Left wrist XR; PA; 6.7y F; follow-up study; cast present:
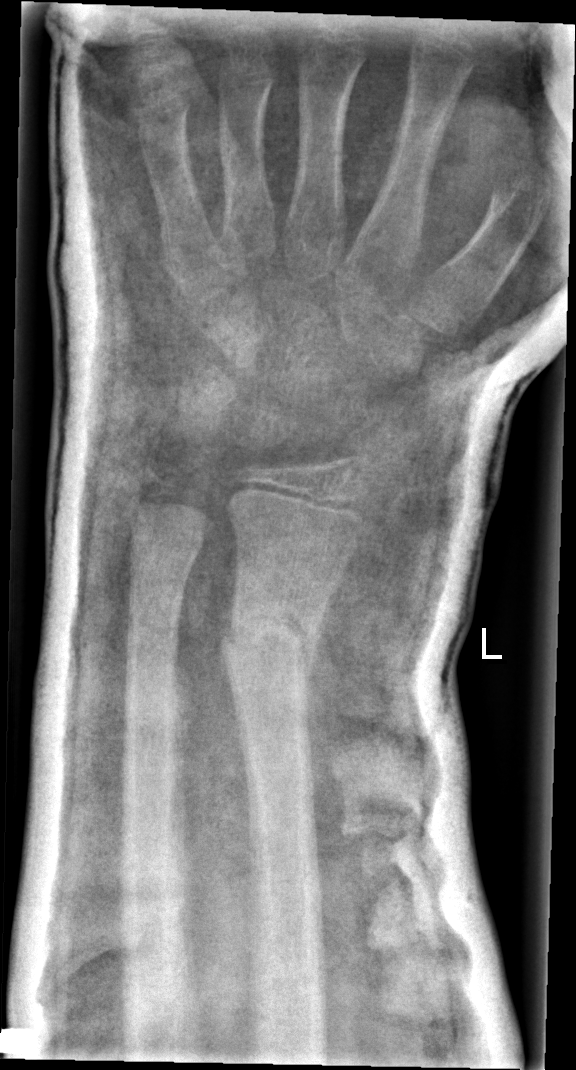
Fx — [x1=217, y1=595, x2=324, y2=690].